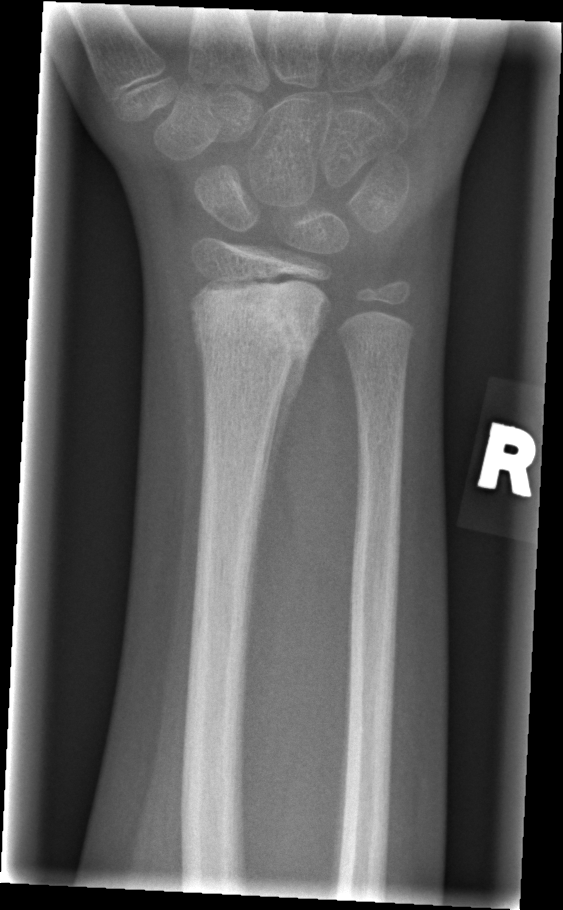

AP projection, R wrist plain film, female, 7.6 yo, acquired on Siemens:
{
  "_coords": "pixel coordinates, top-left origin, xyxy",
  "periostealreaction": "1 @ 259,345,312,519",
  "fracture": "1 @ 187,270,331,367",
  "osteopenia": "present",
  "ao": "23r-E/2.1"
}